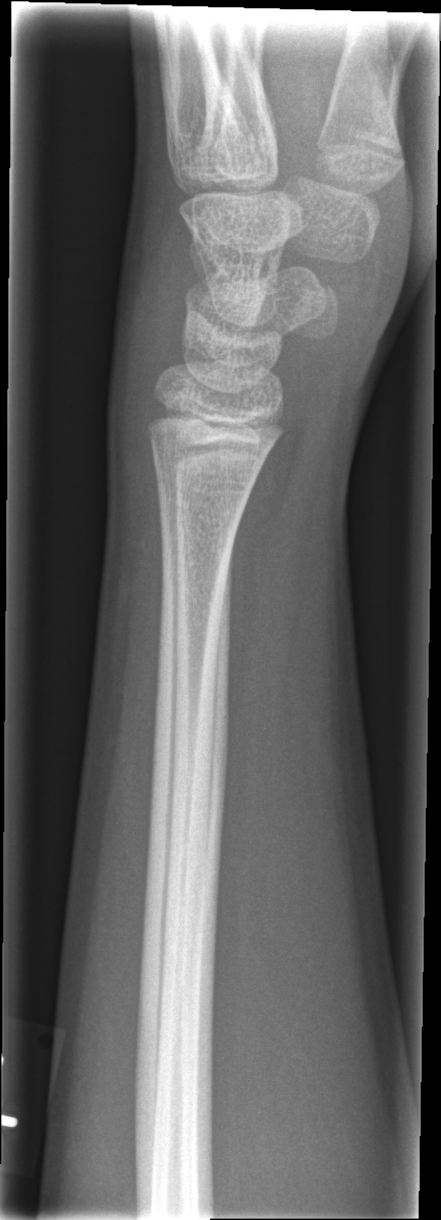

Lat projection | left wrist X-ray | presentation radiograph | 441x1220
No fracture annotation.